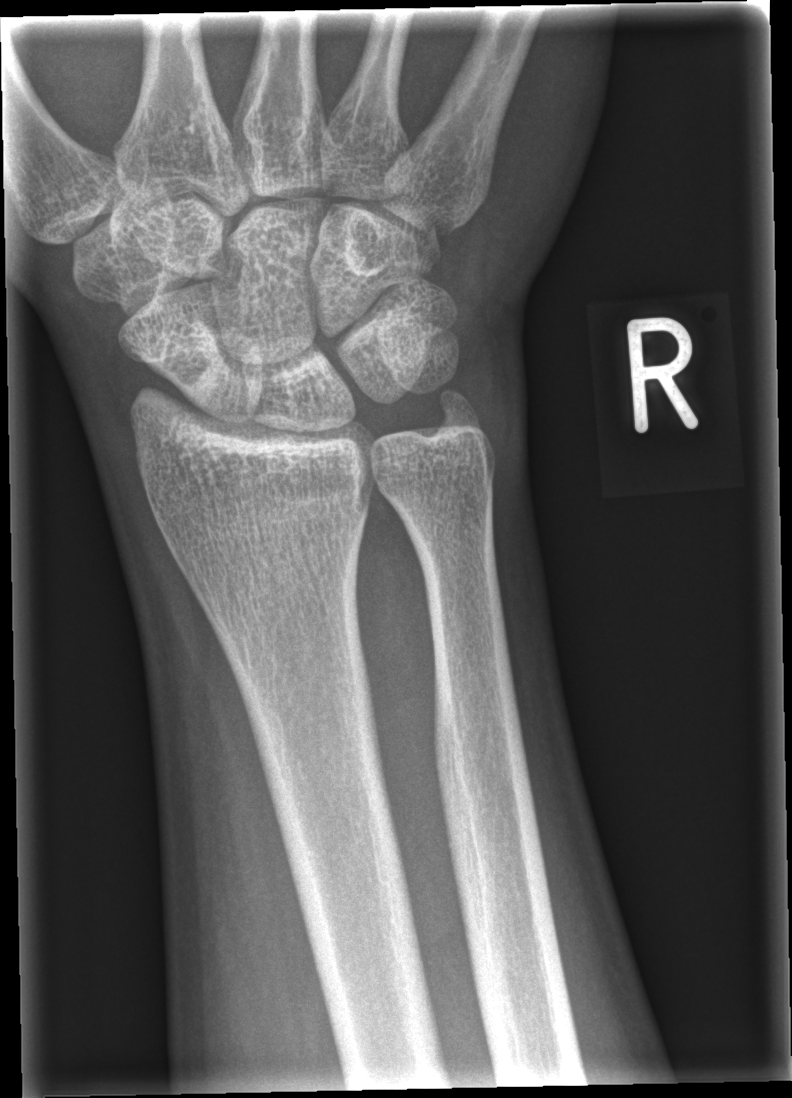 R wrist radiograph, frontal projection, boy, 17.1 yo, index exam, 792 x 1098 px
fracture: none labeled